Lt wrist XR · AP view · pediatric patient (boy, age 5.8) · follow-up study · cast in situ.
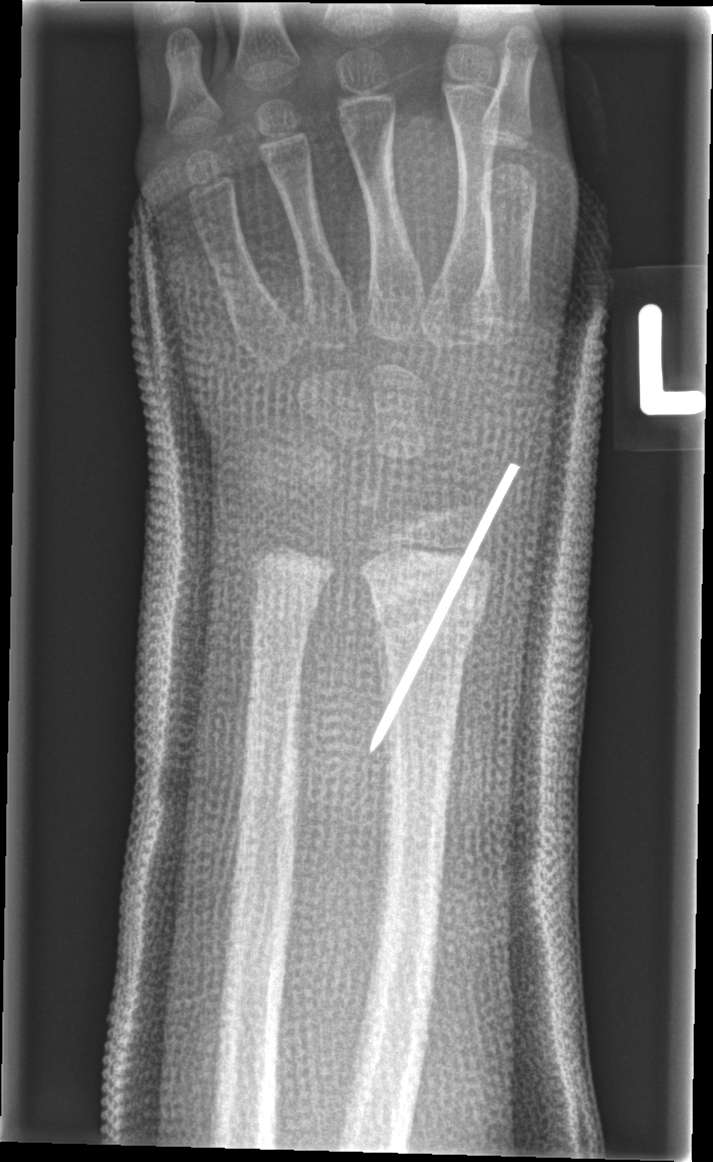
AO code 23r-M/3.1; 23u-M/2.1. Metallic hardware: 367 456 524 762. Bone fracture: 368 584 489 647
  247 556 334 605.